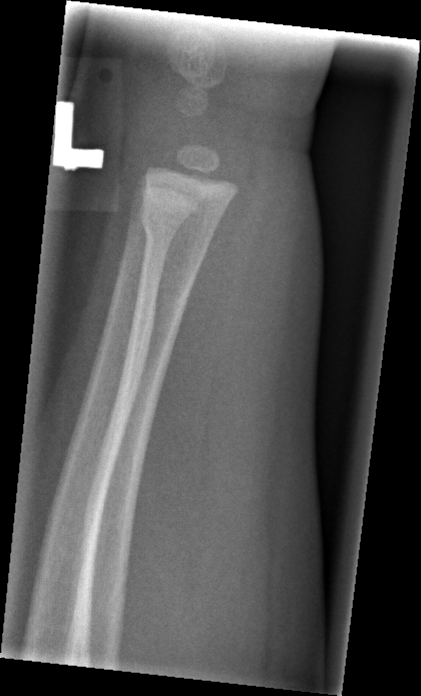

Lat projection, left wrist X-ray, 421 x 696 px.
Q: Locate any fractures.
A: Fx identified at <133,195>-<223,250>